Lateral view · right wrist XR · 992 by 992 pixels 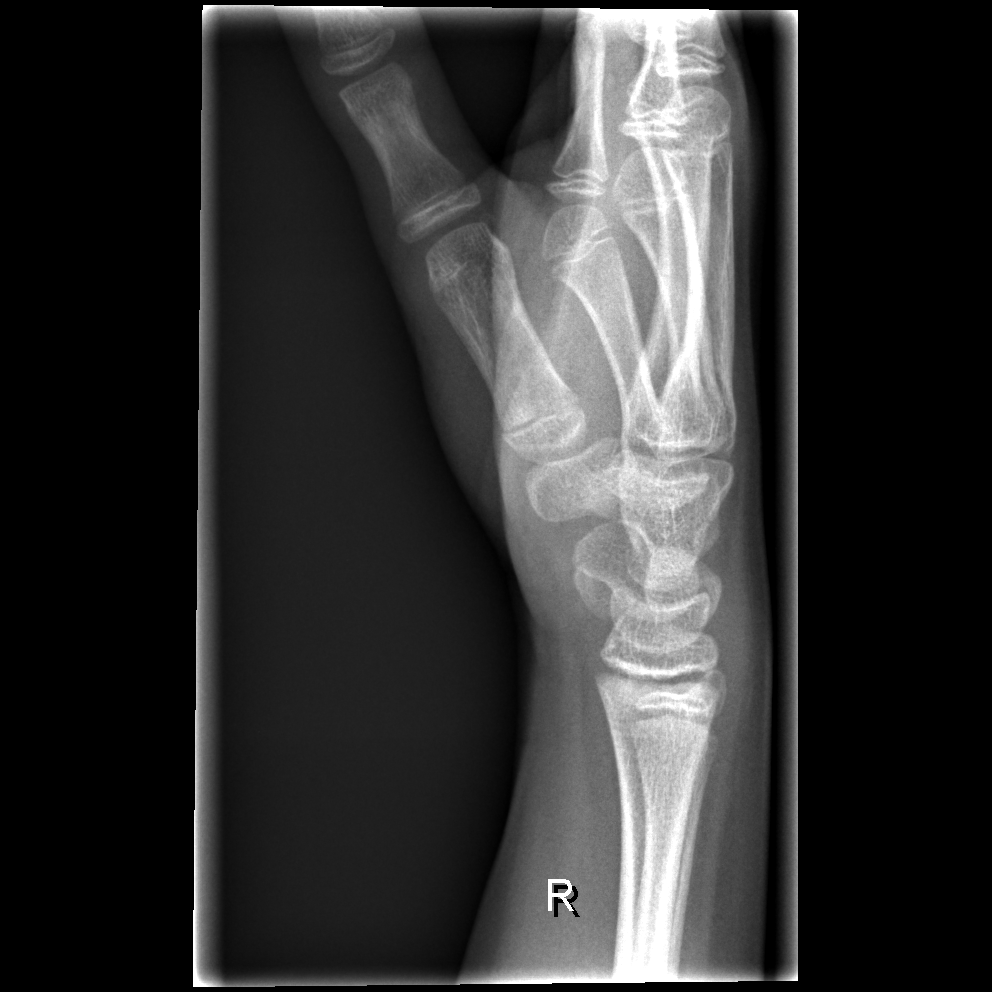 * No fracture bounding box.